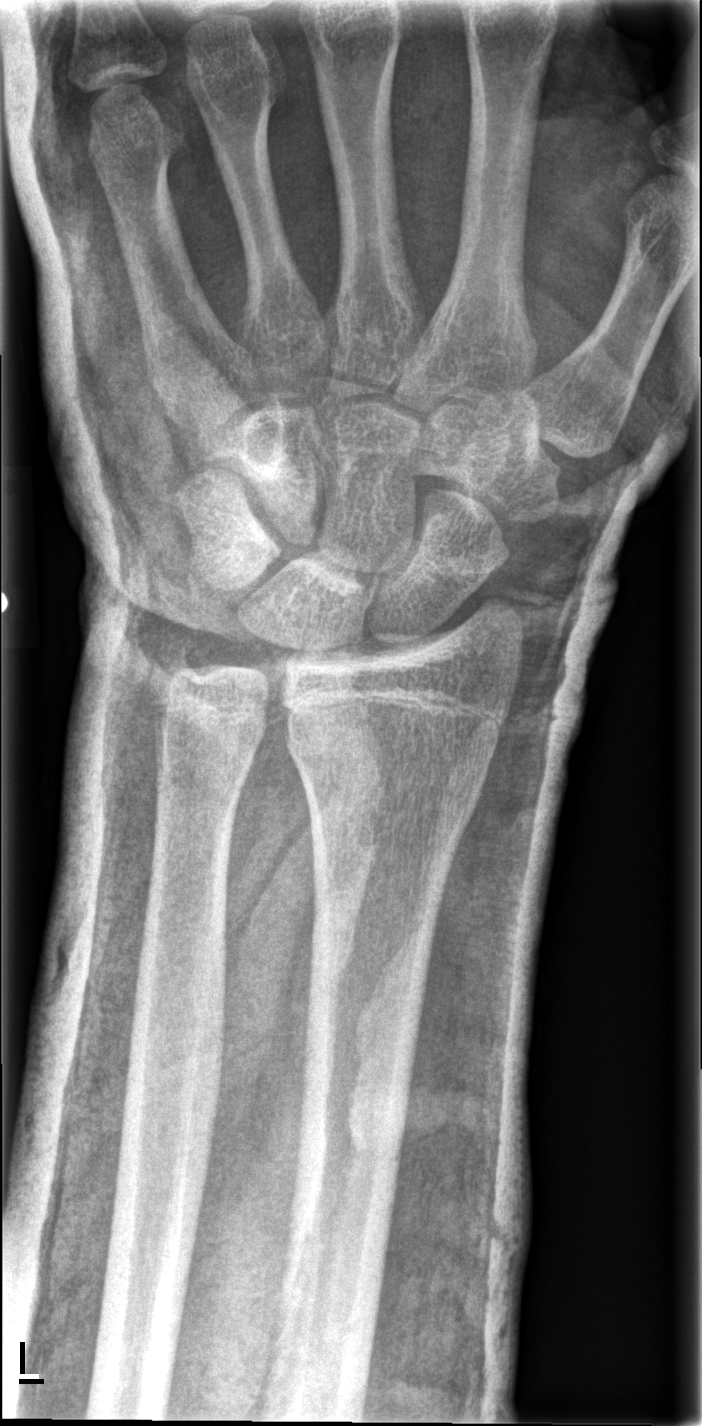

PA view · Lt wrist radiograph · cast present · image width 101.1 mm —
* AO code 23r-M/3.1; 23u-E/7.
* Fracture present but not clearly seen in this view.